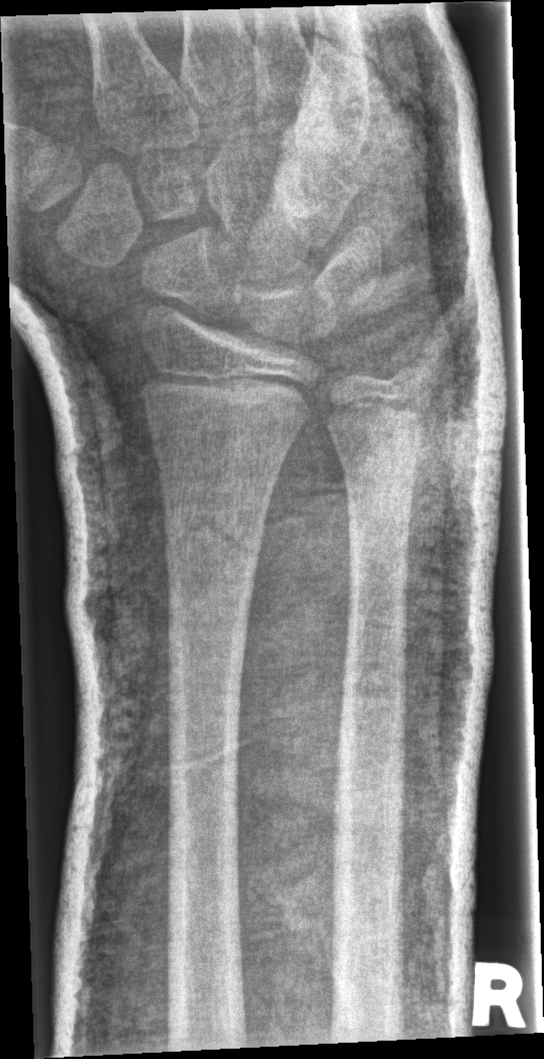

R plain radiograph of the wrist; posteroanterior; male, 10.9 yo; imaged through cast:
Findings: Fracture classified AO/OTA 23r-M/3.1; 23u-E/7. Bone fractures — [160, 495, 267, 576], [385, 345, 441, 393].